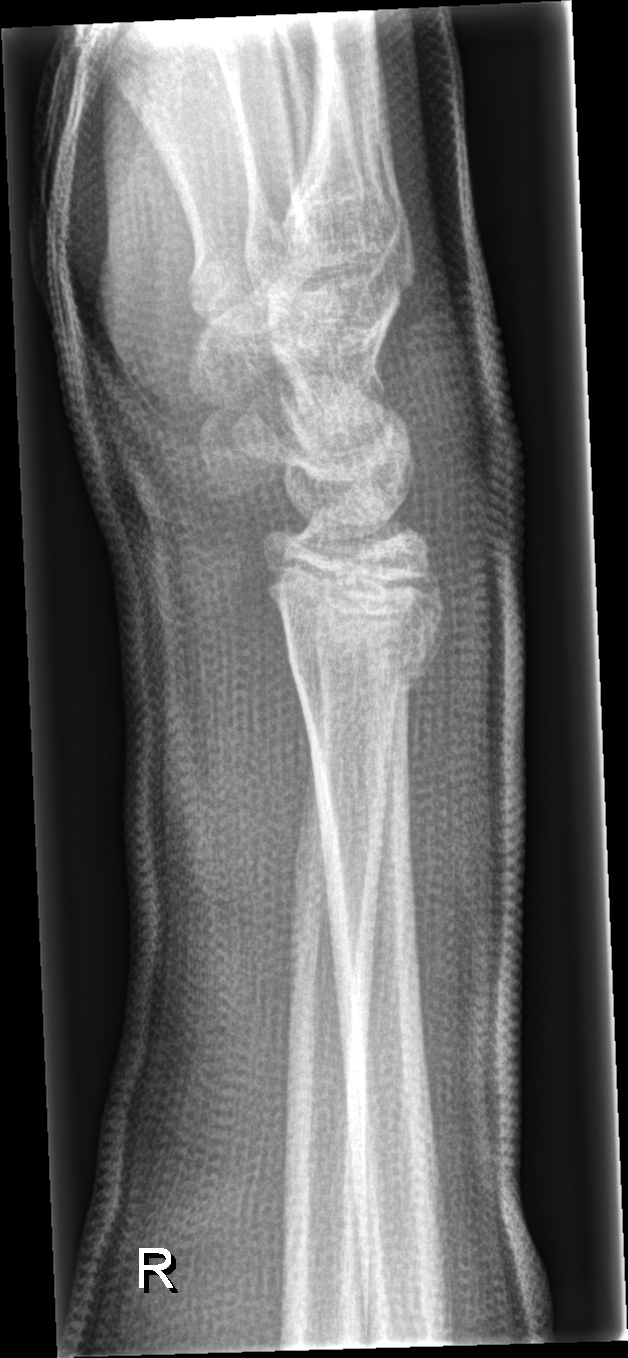

Lateral view, R wrist plain film, cast in situ.
{"fracture": "<264,559>-<455,695>", "ao": "23r-M/3.1; 23u-E/7"}